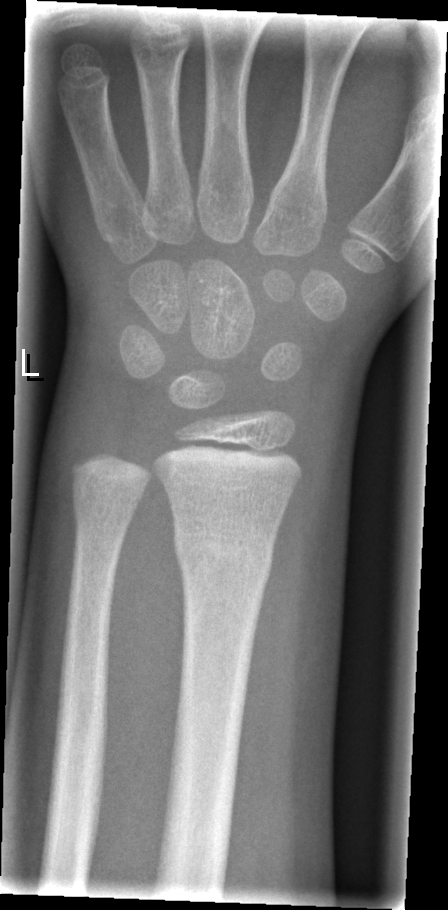

PA · left wrist radiograph · female, 5.9 yo · index exam · 64.5 mm image width
Fracture = 2 @ bbox(170, 519, 276, 585) bbox(68, 494, 142, 543)